Right pediatric wrist radiograph, posteroanterior view, 518x1136 —
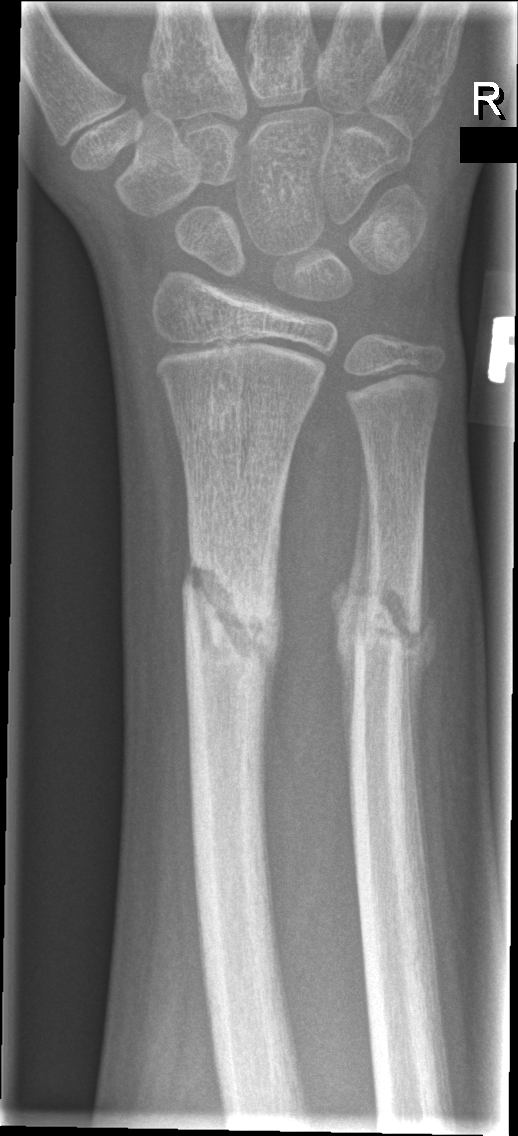 FINDINGS — (pixel coordinates, top-left origin, xyxy) Periosteal reaction — 327,435,371,783; 403,524,439,897; 263,519,286,750. Fx — 176,534,289,691; 329,567,431,690. Fracture classified AO/OTA 22-D/4.1.